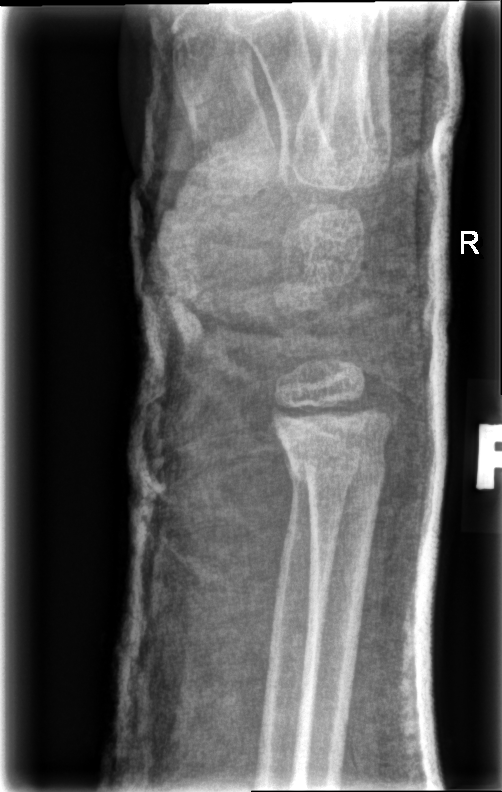

R wrist plain film; lat; in cast:
FINDINGS: One fracture at bbox(281, 432, 388, 498).